Lt pediatric wrist radiograph · lateral · 8.6-year-old male. 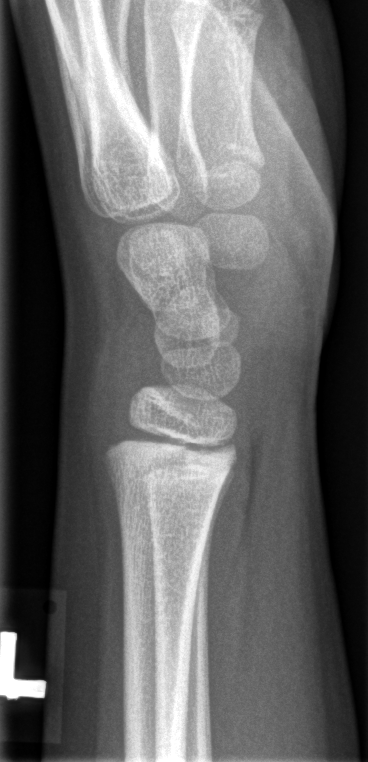 No Fx annotated.